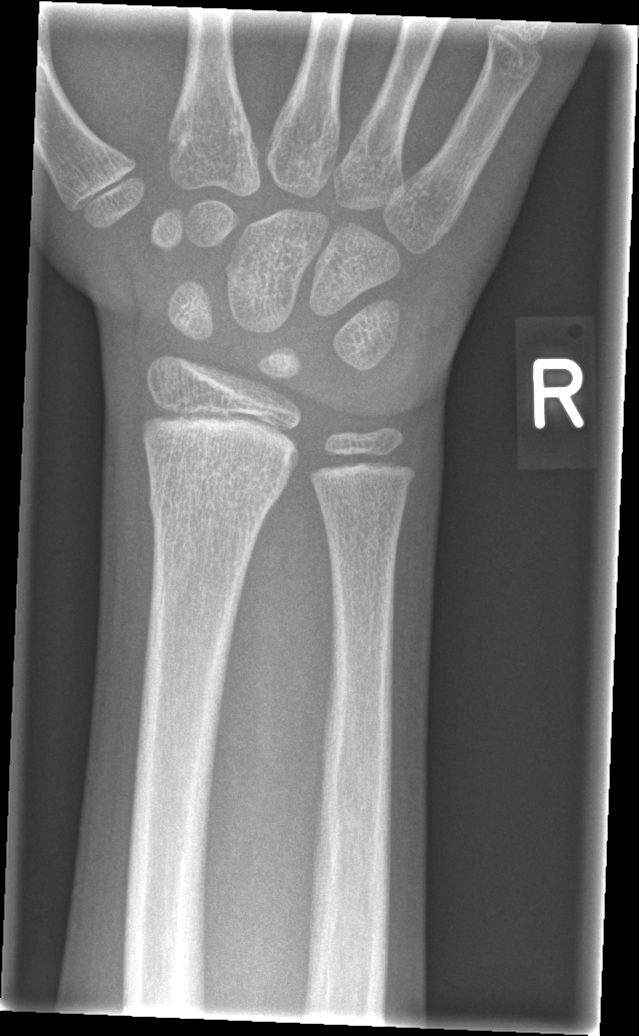

Right wrist XR, AP projection, age 9.3 y, boy, acquired on Siemens, 92.0 mm image width —
Pixel coordinates, top-left origin, xyxy.
One Fx at (left=144, top=473, right=288, bottom=530).
Fracture classified AO/OTA 23r-M/2.1.